AP · Lt wrist radiograph

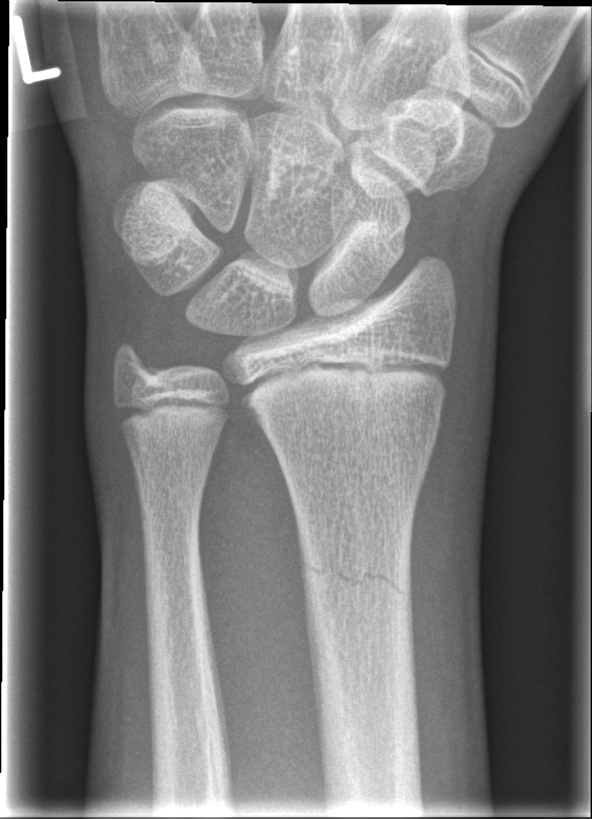 {"_coords": "boxes as x1,y1,x2,y2 (top-left / bottom-right, pixel units)", "fracture": "1 @ bbox(295, 550, 416, 605)", "ao": "23r-M/3.1"}